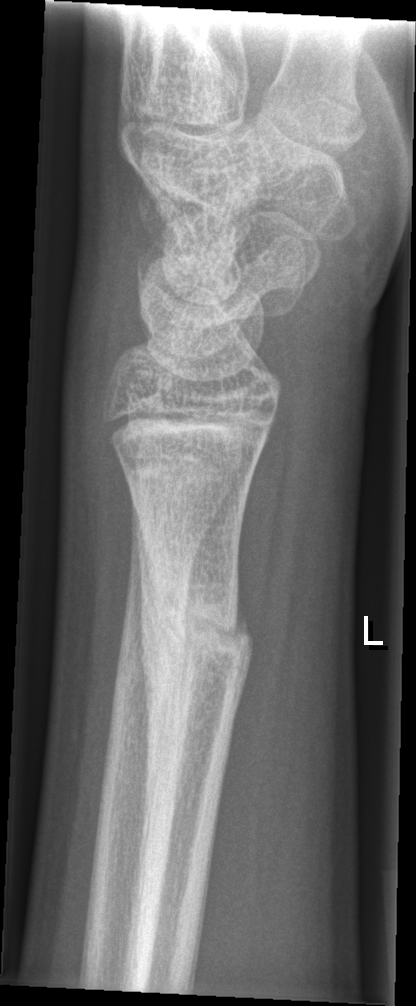

Lat; L wrist X-ray; 13.8-year-old boy.
Pixel coordinates, top-left origin, xyxy. Fx identified at <138,588>-<255,672>. AO/OTA classification: 23r-M/3.1; 23u-M/2.1; 23u-E/7. Periosteal thickening identified at <128,495>-<186,955>, <230,586>-<255,715>.